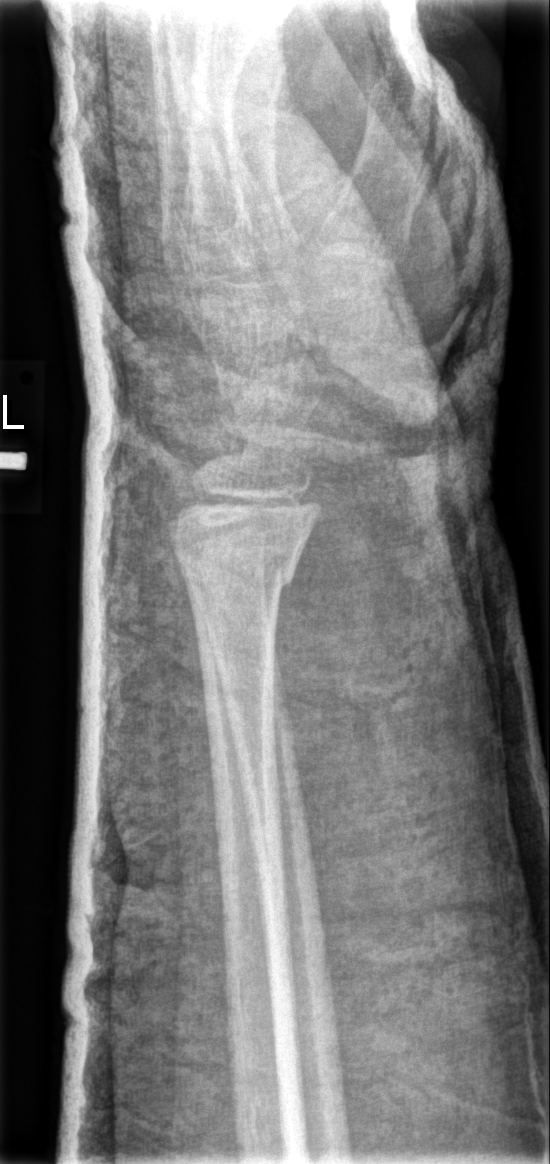

Lat projection, L wrist XR, age 9.5 y, boy, in cast —
Fx identified at 176 544 307 605.